Lat view · Rt wrist plain film · pediatric patient (male, age 12.6) · cast in situ.
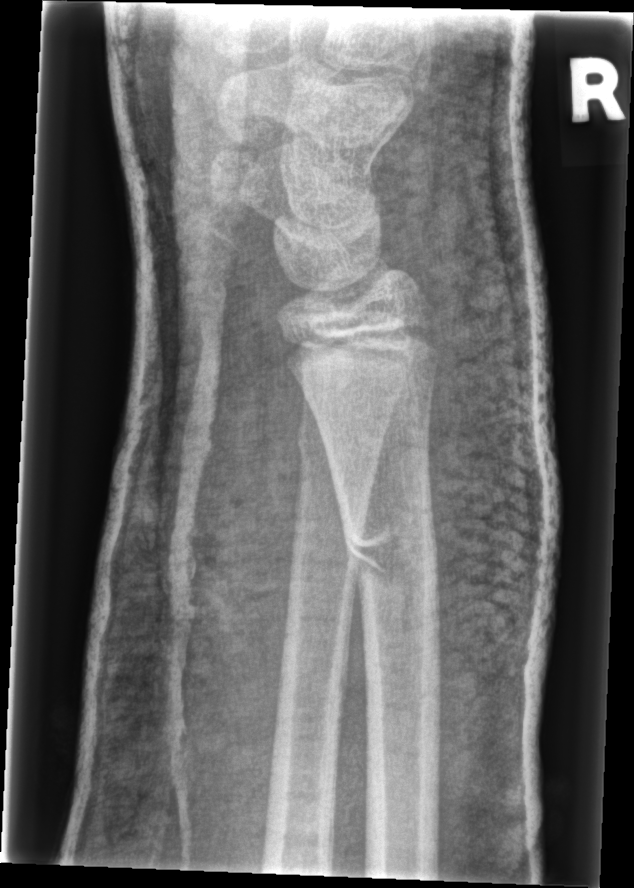 Two fractures at 338,511,442,588; 293,419,383,469.